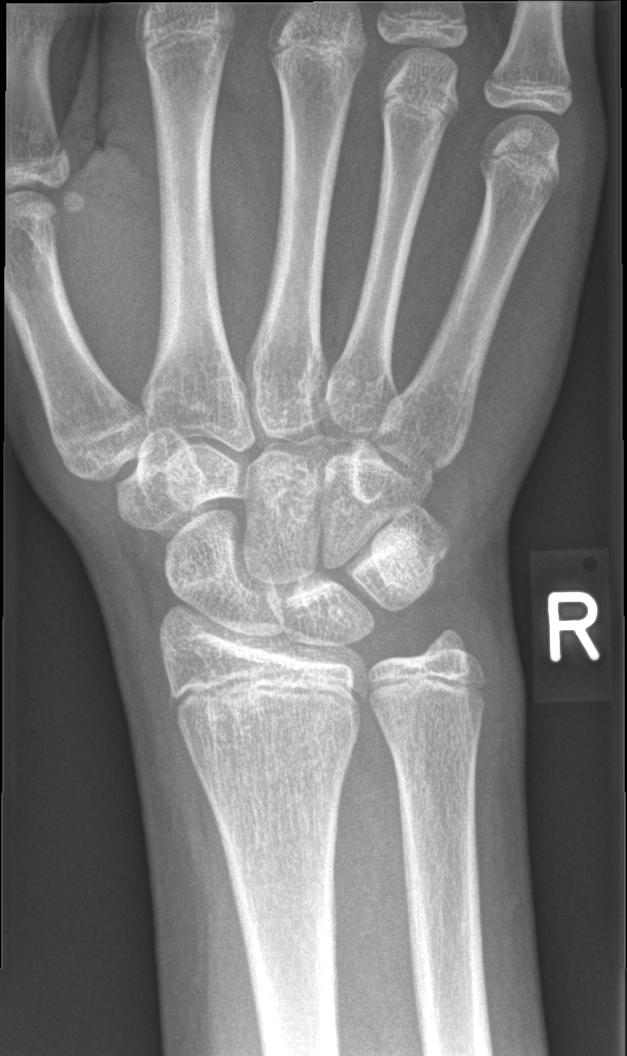

Right wrist radiograph | AP | age 13.3 y, girl | 627x1056
Q: Fracture present?
A: No fracture labeled